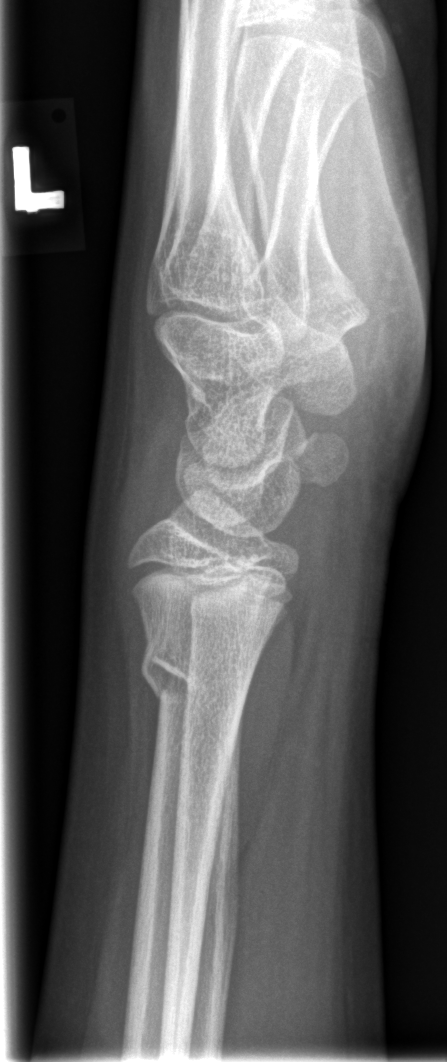

Lateral projection; left wrist plain film; acquired on Siemens; 447 x 1062 px
{"ao": "23r-M/2.1; 23u-E/7", "fracture": "1 @ bbox(138, 623, 256, 707)"}